Left pediatric wrist radiograph, lateral, age 4.6 y, boy —
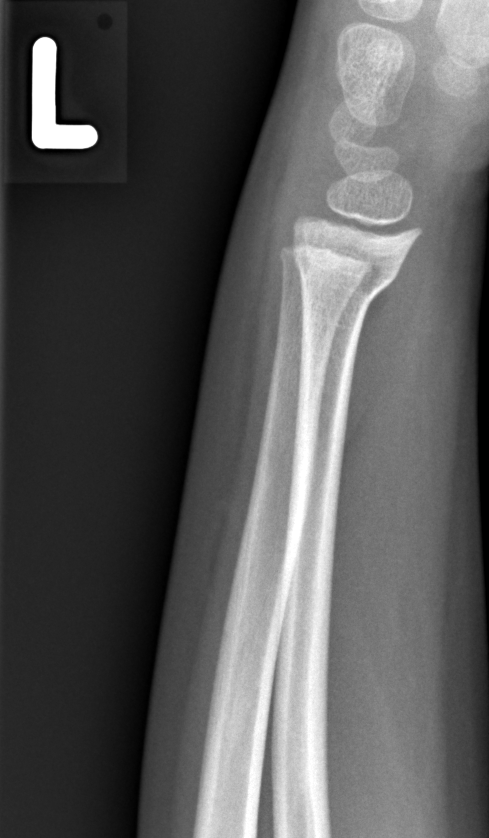 AO classification = 23r-M/2.1
Fx = [291, 239, 412, 317]